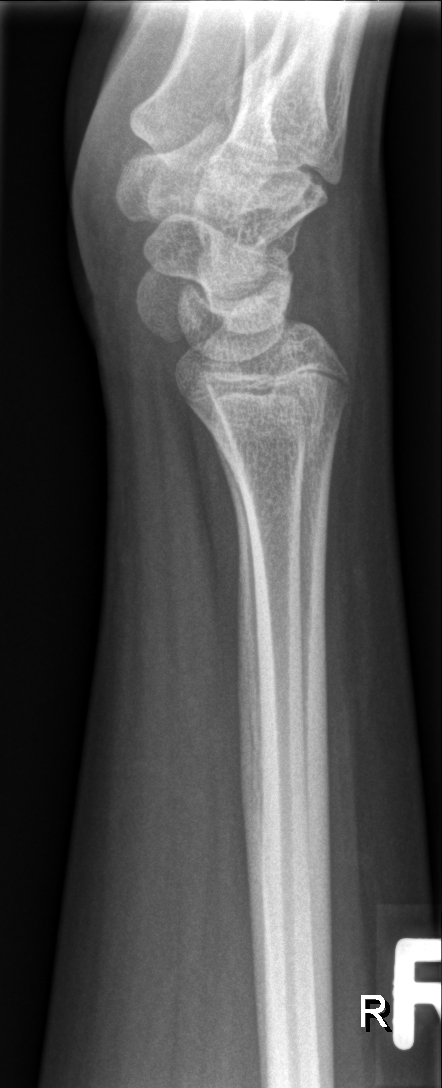

Lat · right pediatric wrist radiograph · initial study · 442 x 1088 px.
No fracture annotation.